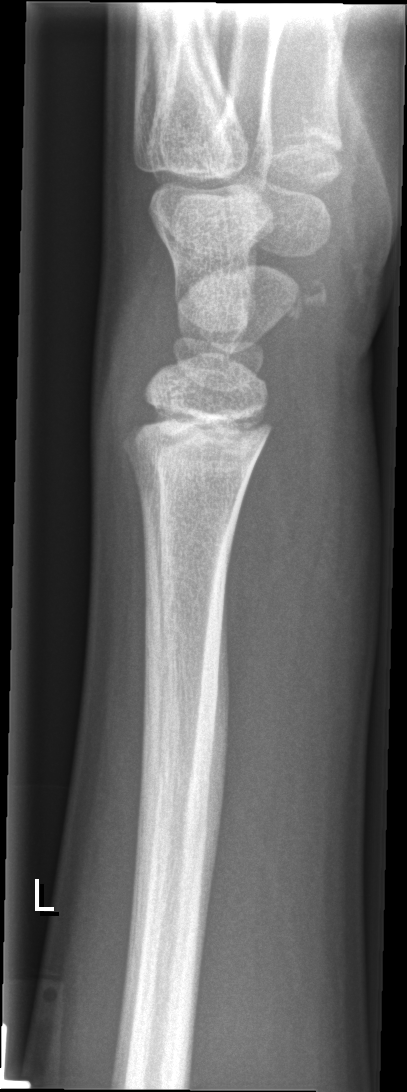

Left wrist radiograph; lat view —
Fracture classified AO/OTA 23r-E/2.1. One pronator quadratus fat-pad sign at 224 384 311 675. Fx identified at 117 402 280 469.